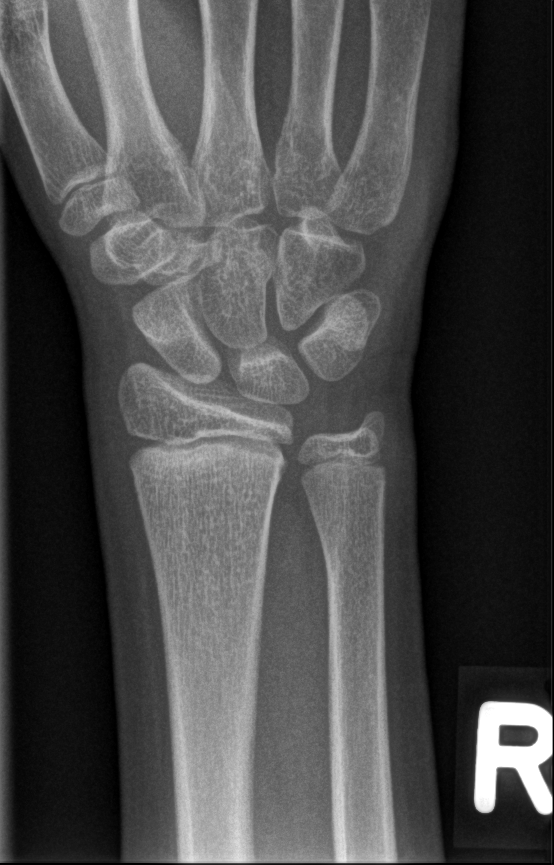

Posteroanterior view, right wrist plain film, age 10.8 y, girl —
Fracture = none labeled